PA/AP projection · Lt plain radiograph of the wrist · female, 11.3 yo.
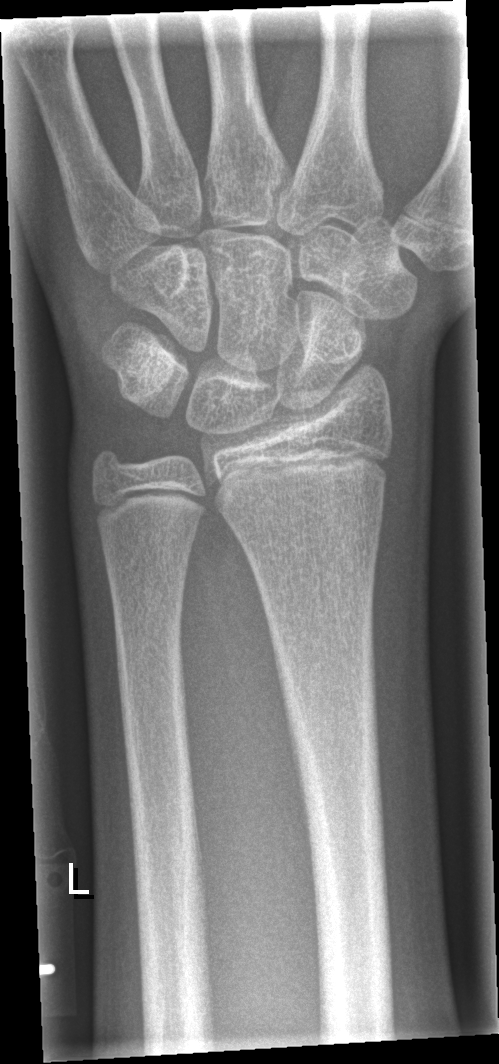 No Fx annotated.